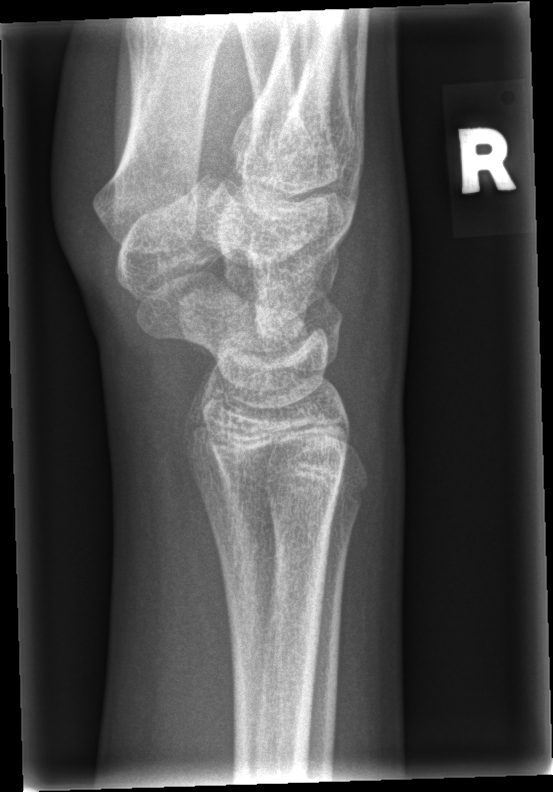 Lat projection, R wrist plain film, 553x792:
• Fracture: none labeled.